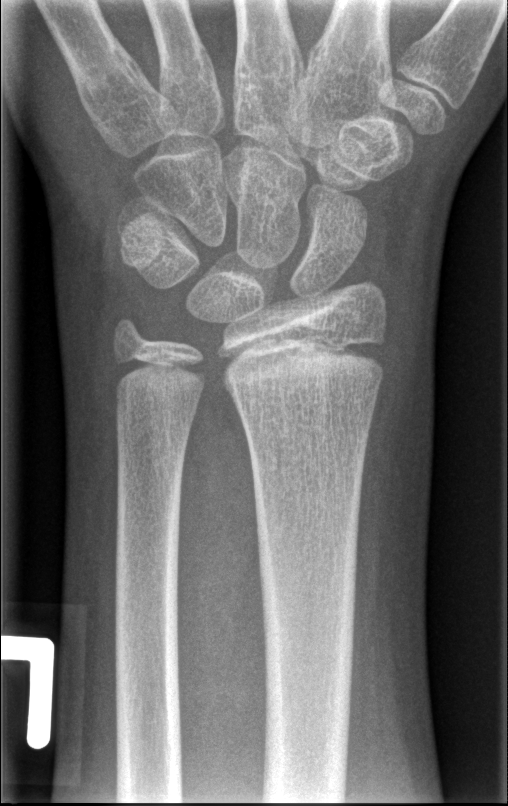

Frontal projection | left wrist radiograph | pediatric patient (female, age 10.7) —
Fx: none.